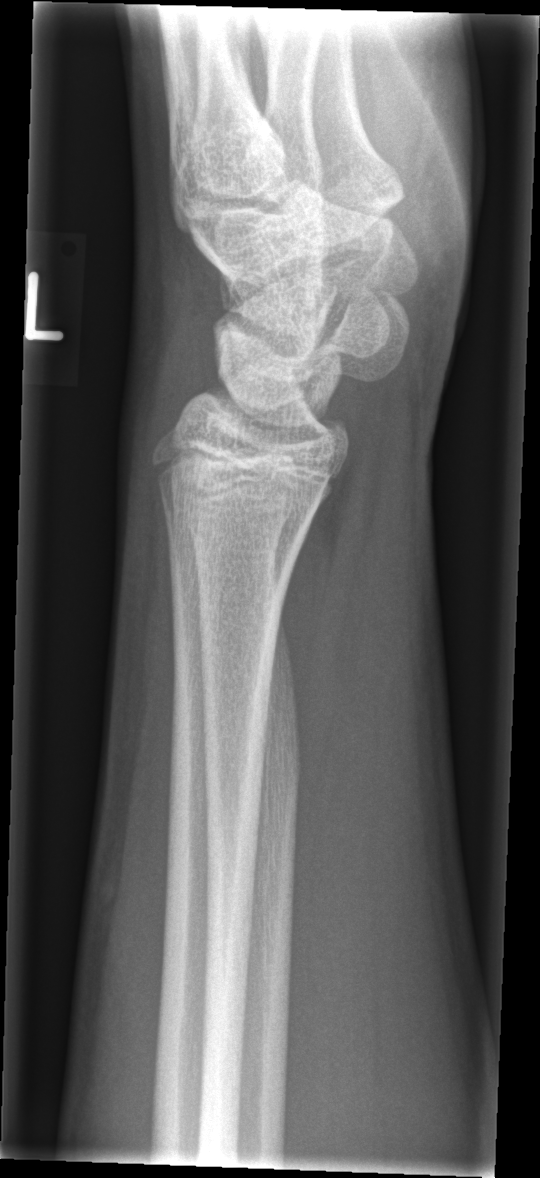
Left wrist radiograph | lateral | index exam | 540x1178
- No fracture annotation.